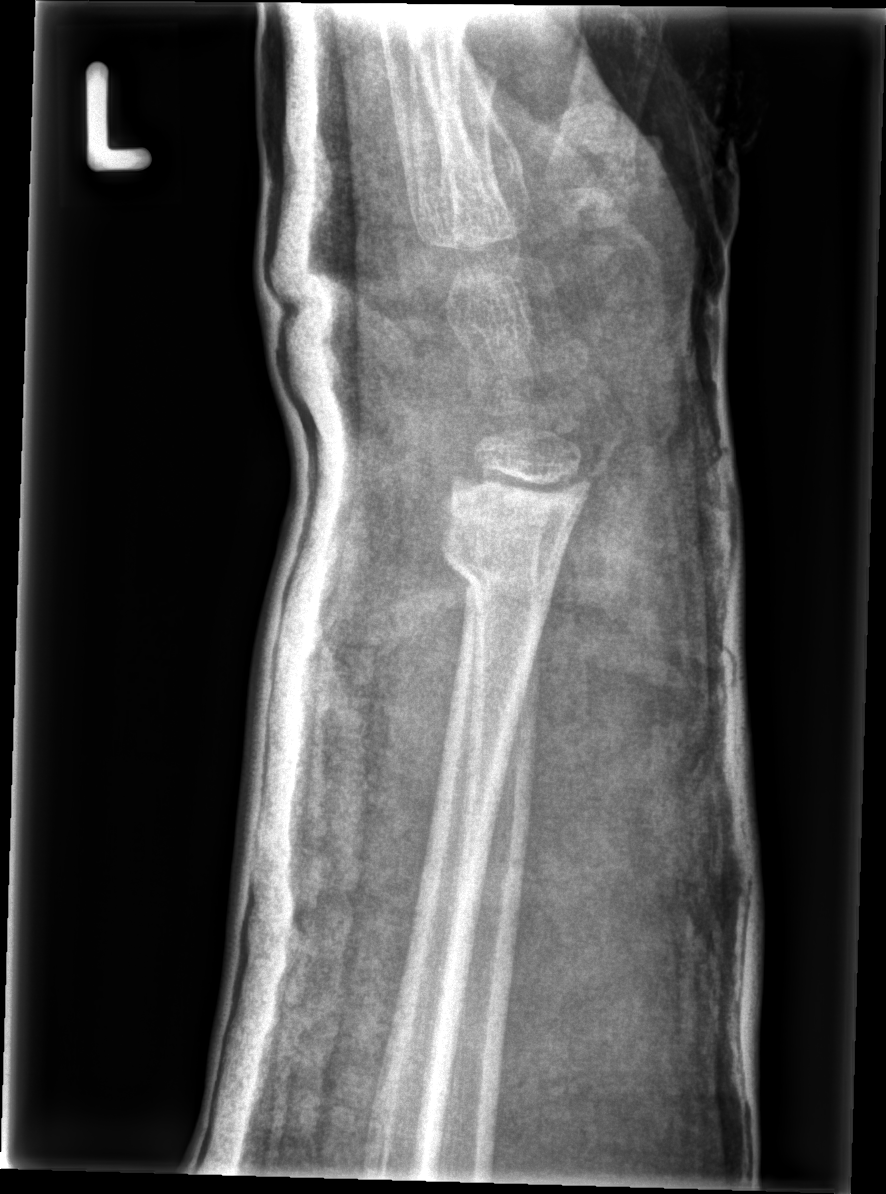

Left plain radiograph of the wrist, lateral projection, cast in situ:
  fracture: (435, 527, 562, 618)
  ao: 23r-M/3.1; 23u-M/2.1